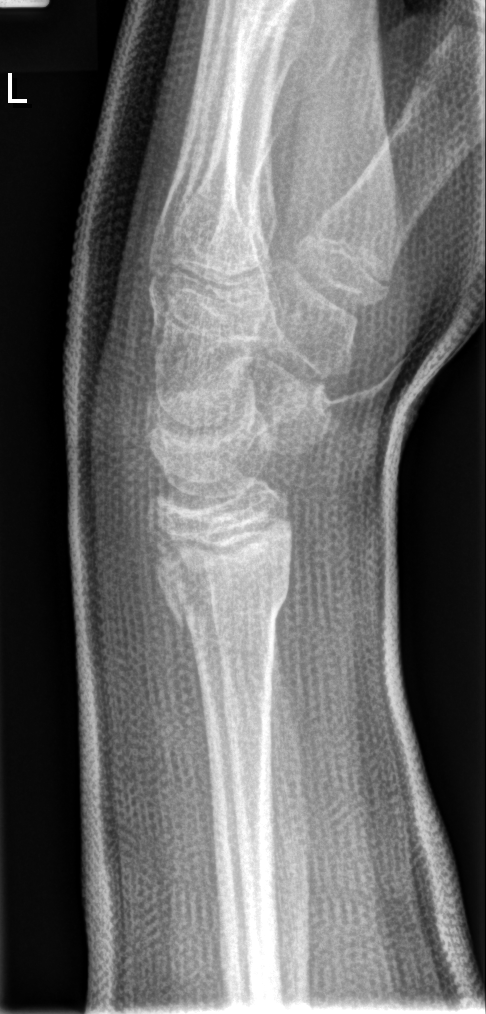
Left wrist plain radiograph of the wrist, lateral projection:
- Coordinates are [x1, y1, x2, y2] in image pixels.
- Fx: <156,546>-<294,626>.